Left wrist plain film · lateral projection 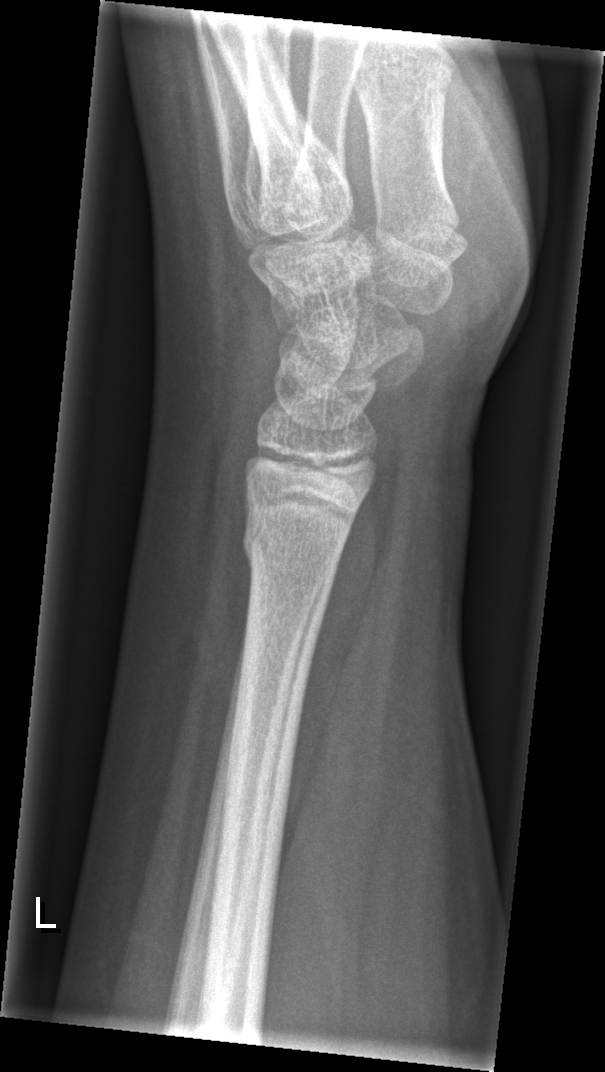 Pronator sign identified at (left=285, top=496, right=411, bottom=869). One fracture at (left=238, top=515, right=350, bottom=581).